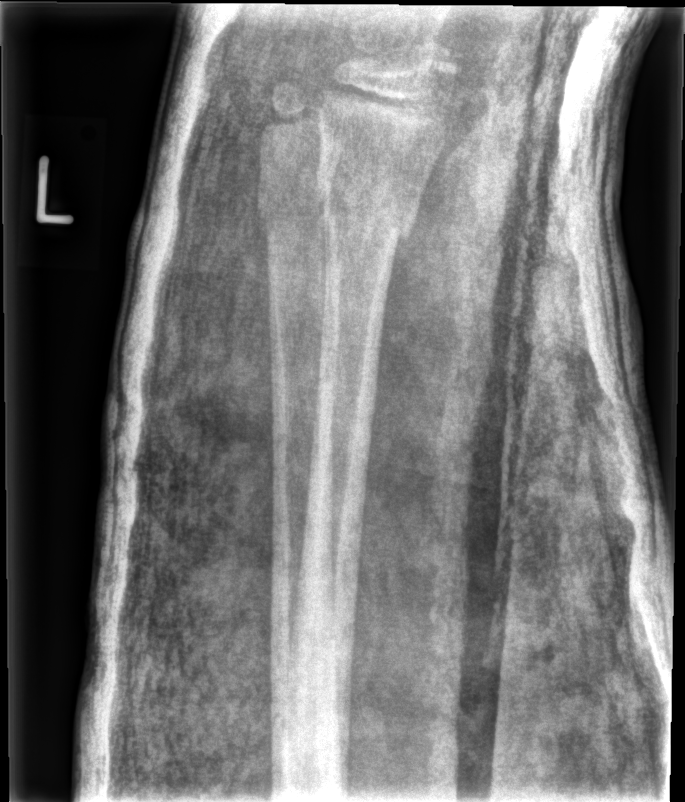
Lateral; Lt pediatric wrist radiograph; subsequent exam; cast in situ; image width 98.6 mm:
AO code 23-M/3.1.
Fx: [313, 155, 420, 252]; [256, 182, 338, 242].